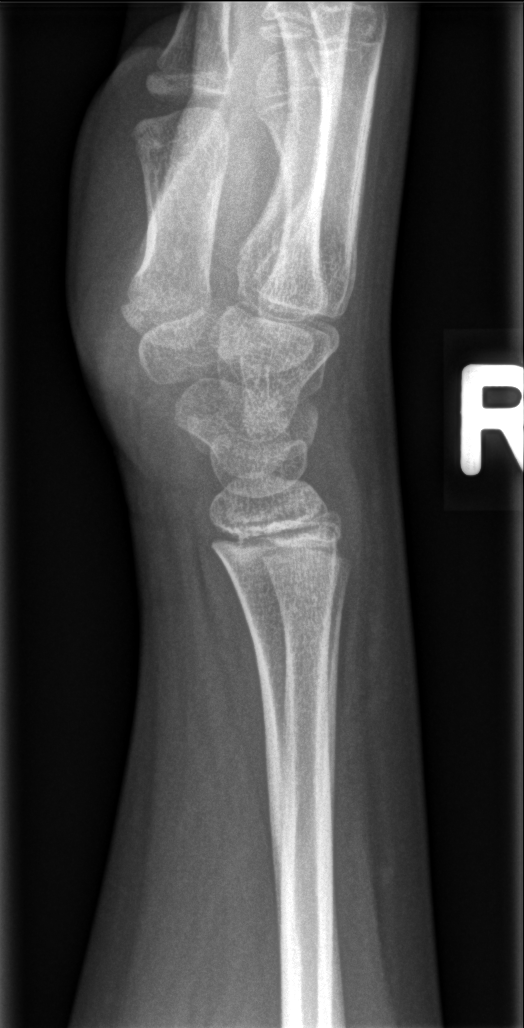
Lateral | Rt wrist XR | 75.5 mm image width:
No fracture annotation.